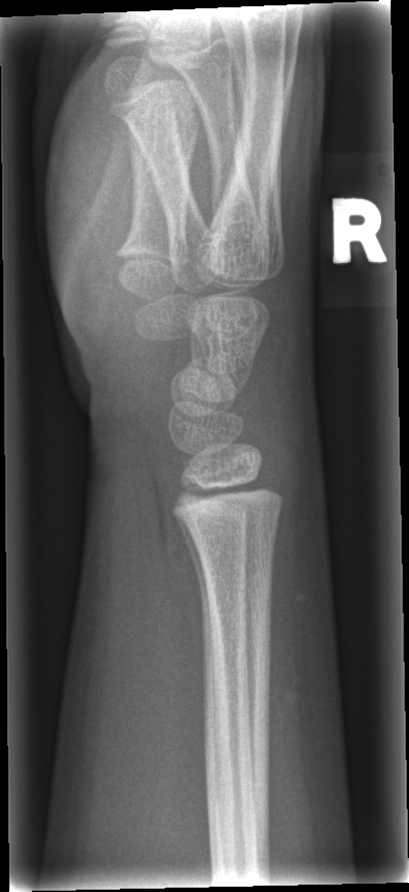 Lateral view · right wrist radiograph · female, 7.3 yo · initial study · detector: Siemens —
FINDINGS — No fracture bounding box.